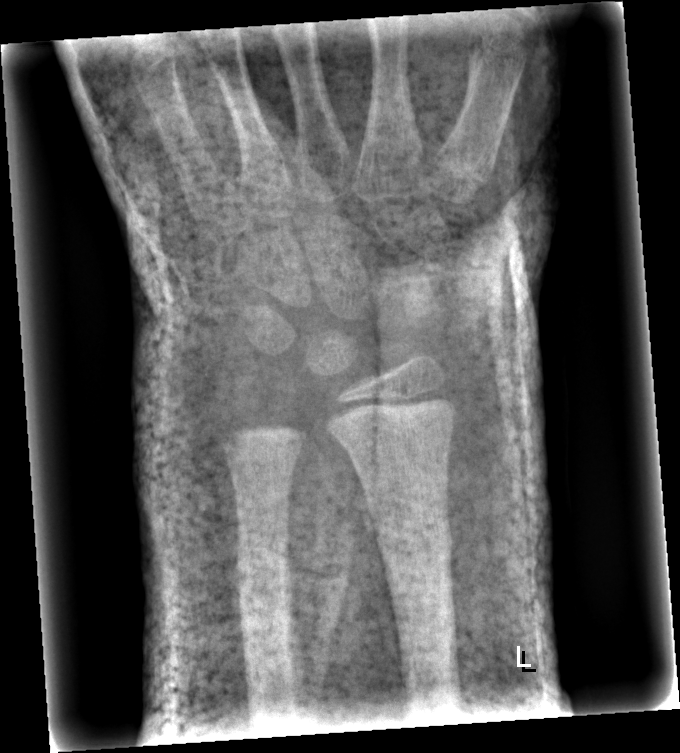 PA projection · left wrist plain film · girl, 5.6 yo · follow-up · Siemens:
Fx — [x1=373, y1=509, x2=456, y2=580].
AO code 23r-M/2.1.